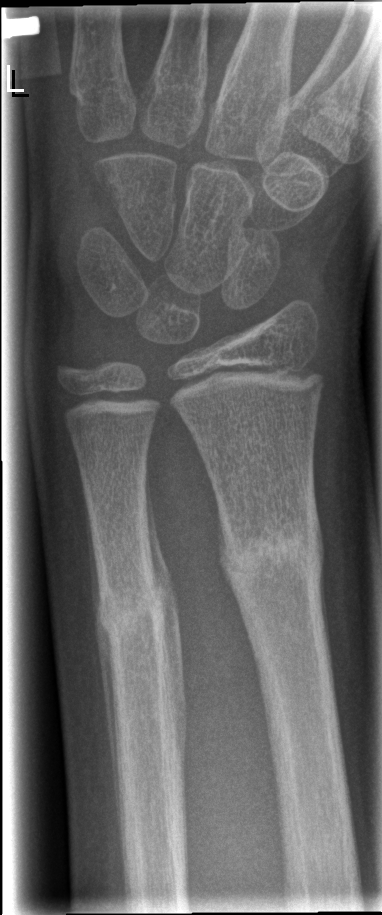

PA/AP projection · Lt plain radiograph of the wrist · boy, 9.5 yo:
(coordinates are [x1, y1, x2, y2] in image pixels)
Periosteal new bone = (left=84, top=479, right=124, bottom=870), (left=143, top=456, right=189, bottom=794), (left=313, top=489, right=332, bottom=653), (left=216, top=503, right=242, bottom=613)
Osteopenia = present
AO classification = 23-M/3.1
Bone fracture = 2 @ (left=82, top=583, right=197, bottom=645); (left=218, top=524, right=325, bottom=587)